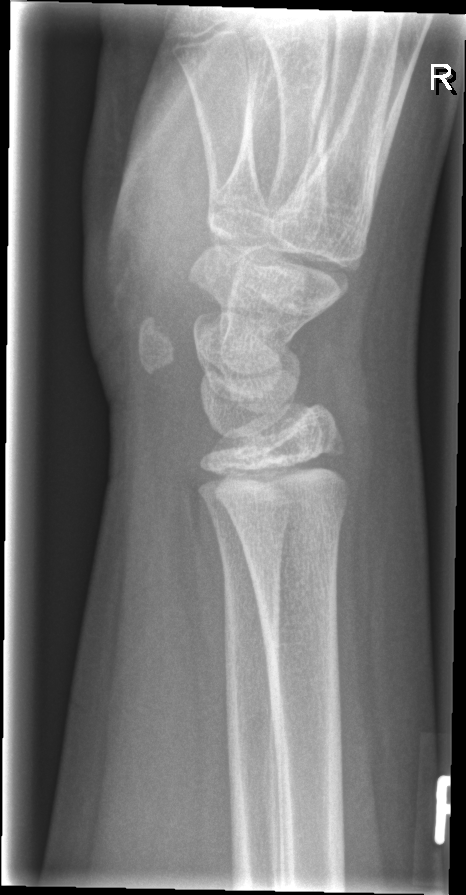
Lateral view; right wrist XR; index exam; findings marked uncertain by the reading radiologist; acquired on Siemens:
FINDINGS — Fx: [x1=231, y1=486, x2=353, y2=552].